Left wrist radiograph, PA, 10-year-old female, 640 x 1046 px 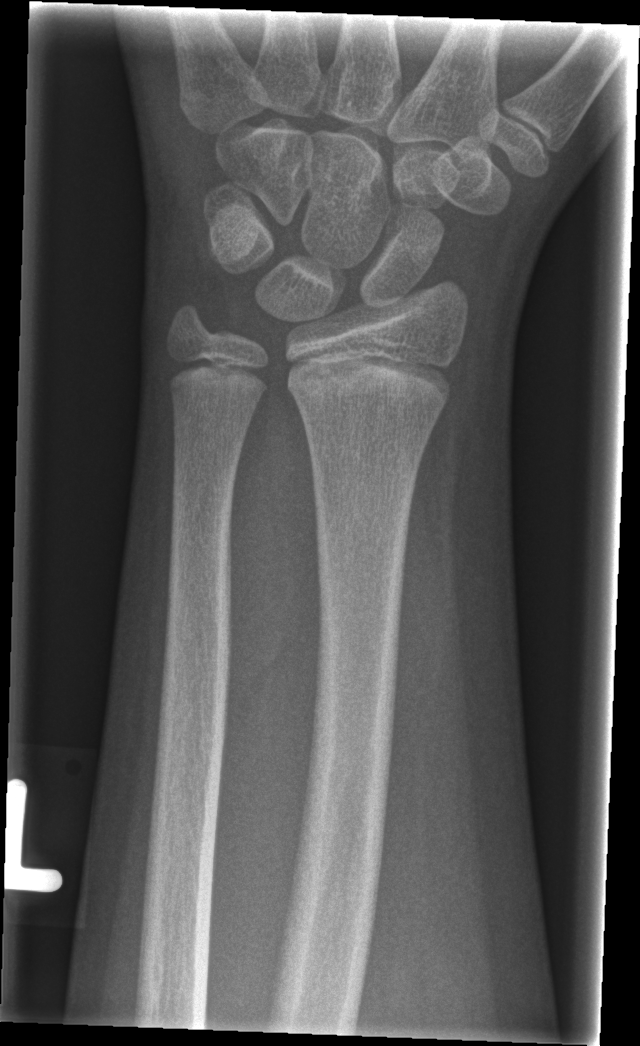
Findings: No fracture labeled.